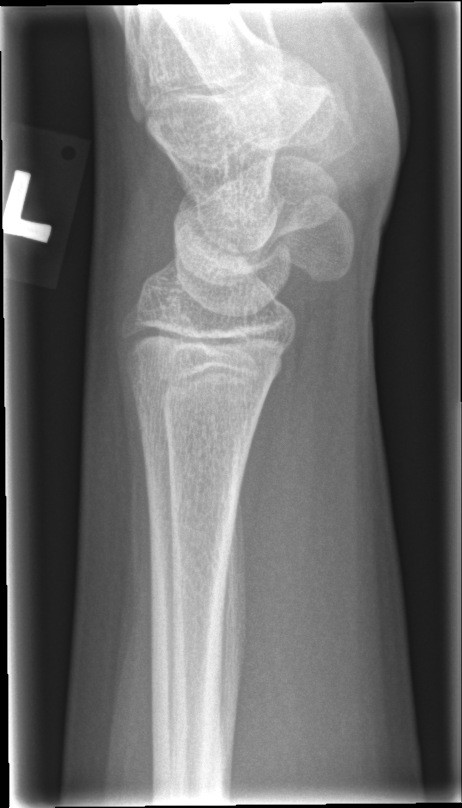 Lateral view | left wrist radiograph:
FINDINGS: Fx: none.